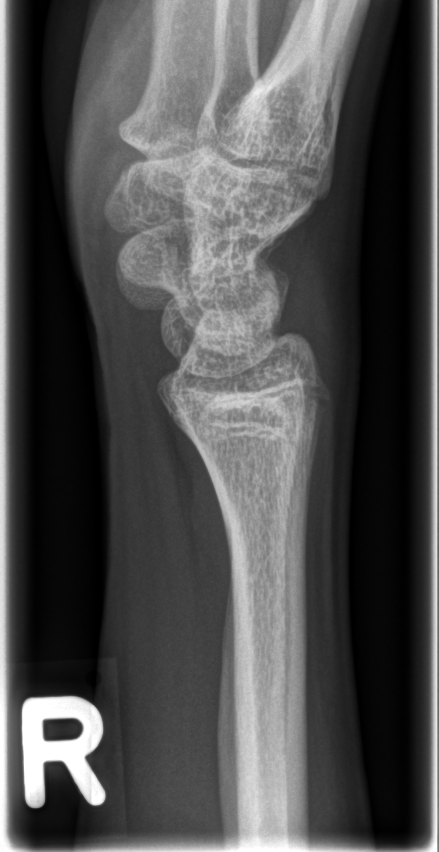 R wrist X-ray | lateral | pediatric patient (girl, age 15.8):
• Fracture: none labeled.